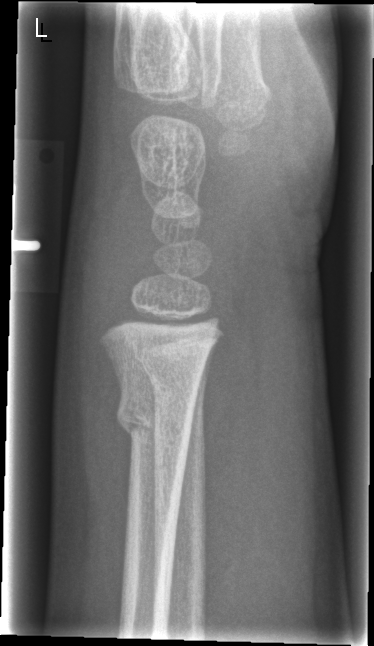
Lat, L wrist plain film, detector: Siemens.
Pixel coordinates, top-left origin, xyxy. AO/OTA classification: 23-M/2.1. Two Fx at (left=113, top=386, right=198, bottom=441) (left=139, top=352, right=207, bottom=397).